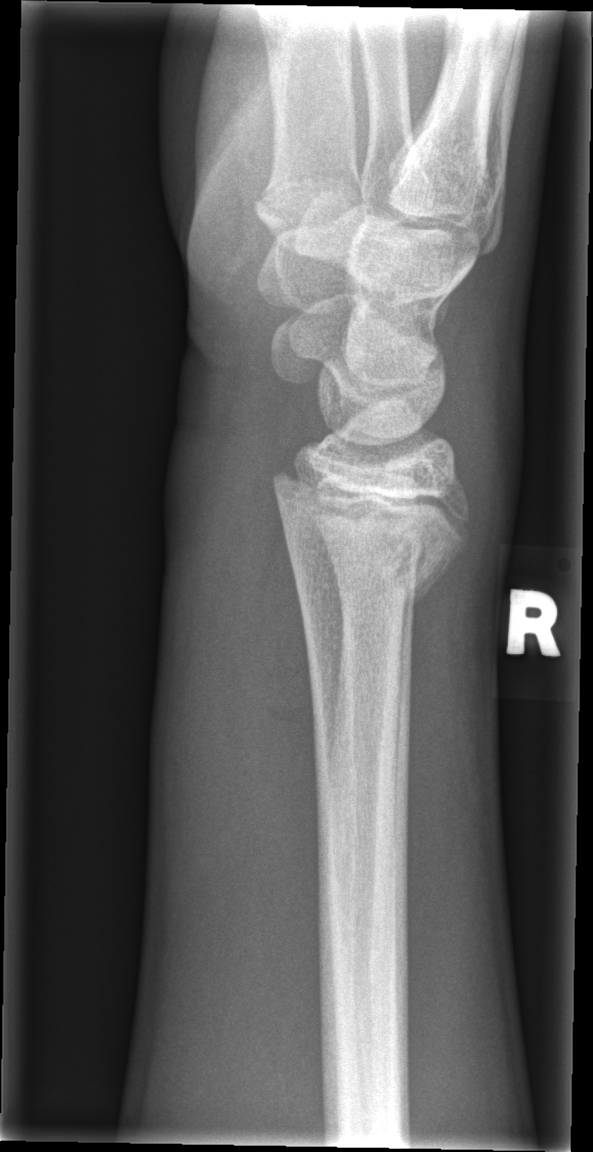 Rt wrist XR; lat view; 13.4y M —
* One positive pronator fat-pad sign at [x1=226, y1=483, x2=324, y2=927].
* AO code 23r-E/2.1; 23u-E/7.
* Fracture: [x1=267, y1=463, x2=470, y2=614].